PA projection | L wrist radiograph | age 12.5 y, female | acquired on Siemens | image width 71.4 mm | 496 by 758 pixels —
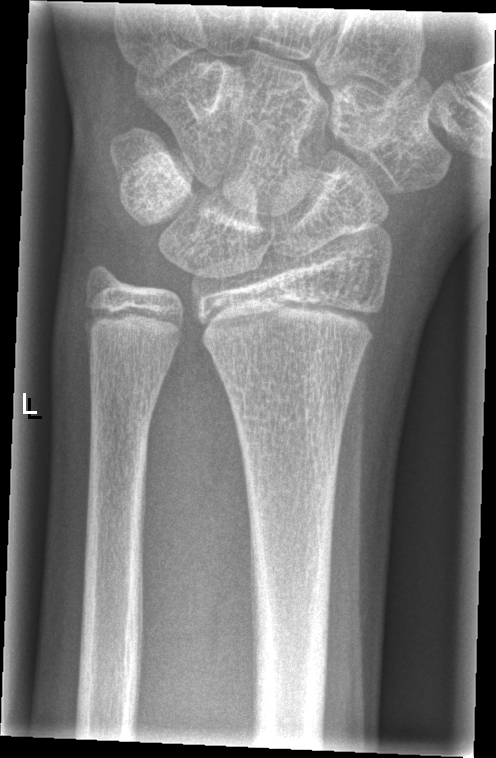 fracture: none labeled